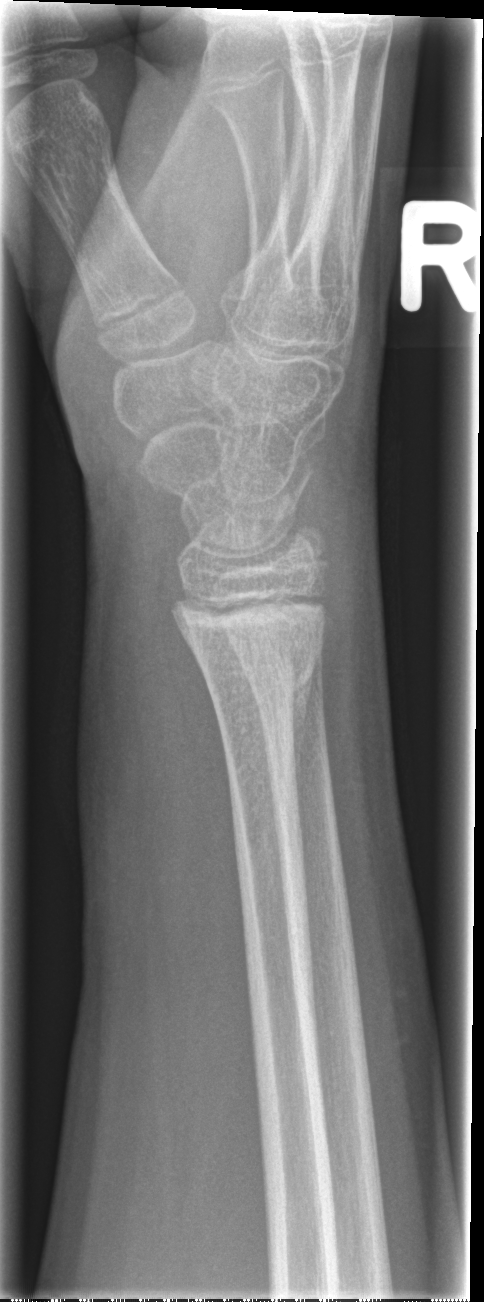

Lat; Rt wrist X-ray; 14.5y M; image size 484x1302
Findings: AO/OTA classification: 23r-E/2.1; 23u-E/7. Fx — (169, 579, 335, 707). Reduced bone mineral density. Periosteal thickening identified at (290, 670, 314, 808).